Frontal view; Lt wrist XR; acquired on Siemens. 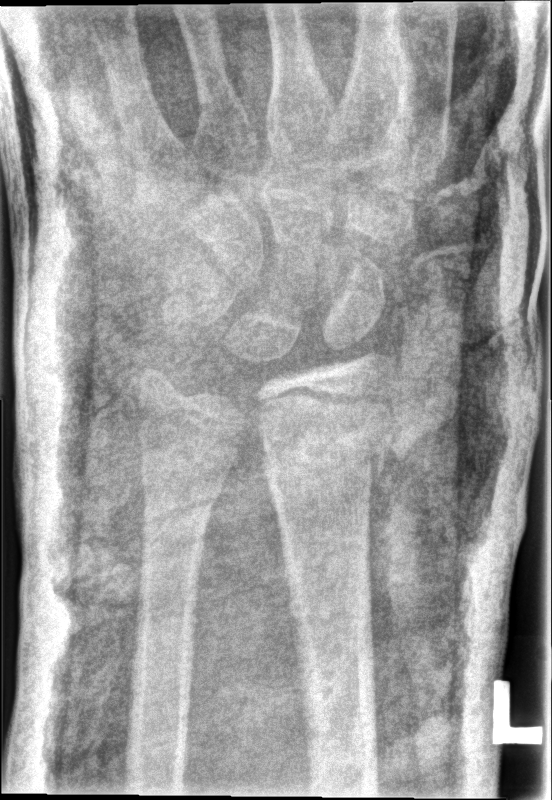 Q: AO code?
A: AO/OTA classification: 23r-M/3.1; 23u-M/2.1; 23u-E/7
Q: Locate any fractures.
A: Bone fracture: [255, 393, 398, 489]